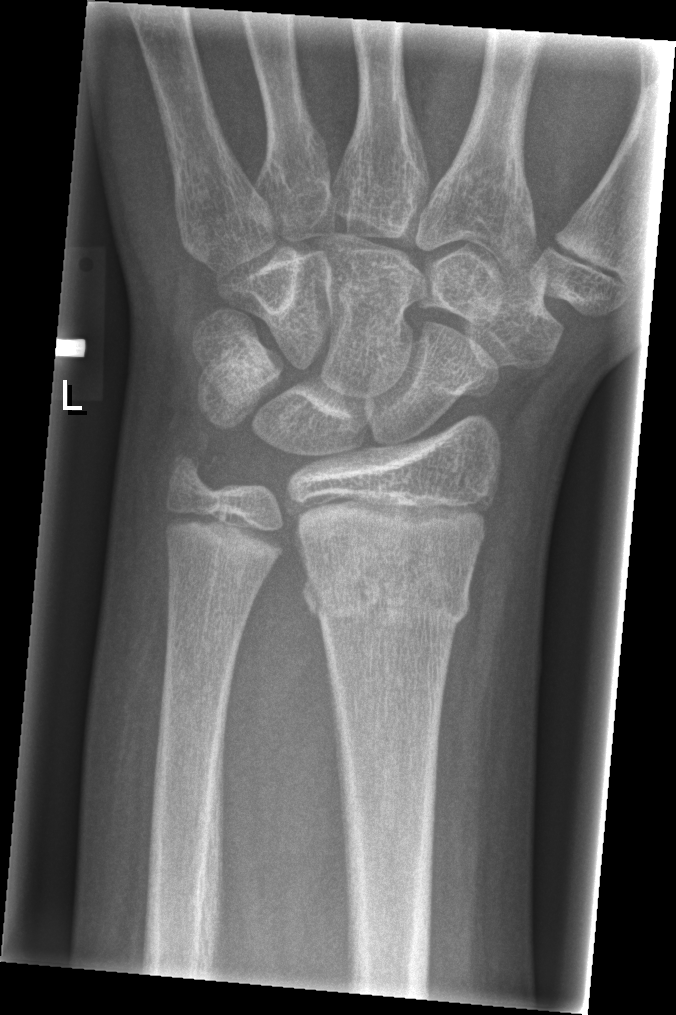

Lt wrist plain film | posteroanterior view | index exam
(bounding boxes in image-pixel xyxy)
fracture = bbox(300, 538, 482, 631); bbox(162, 433, 224, 498)
AO classification = 23r-M/3.1; 23u-E/7